Lt wrist XR; lat; 81.9 mm image width:
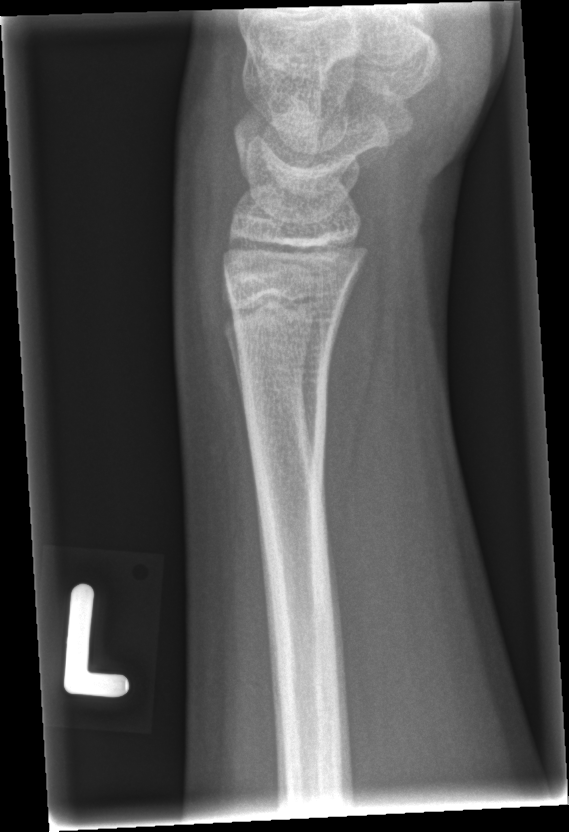
* No fracture labeled.